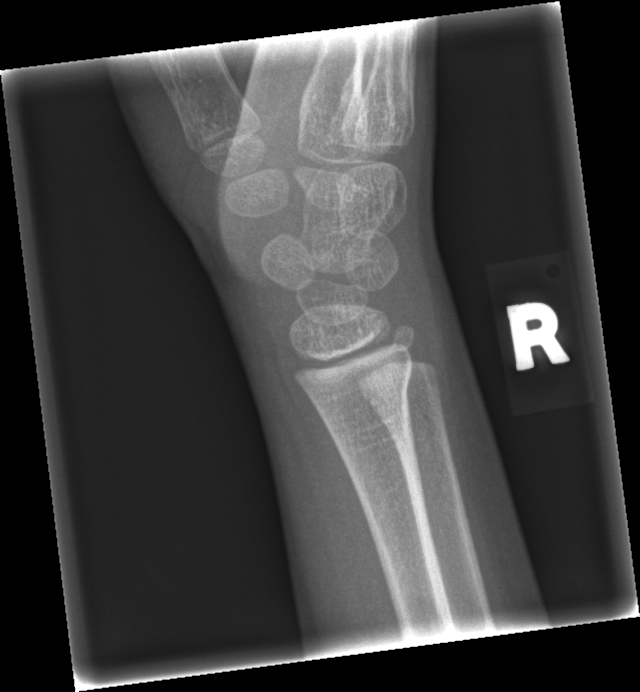 Rt pediatric wrist radiograph | lateral view | age 6.6 y, girl | initial study
- Boxes as x1,y1,x2,y2 (top-left / bottom-right, pixel units).
- AO code 23r-M/2.1.
- Fx: 305 358 416 418.